Lat projection · right wrist radiograph · follow-up study · in cast —

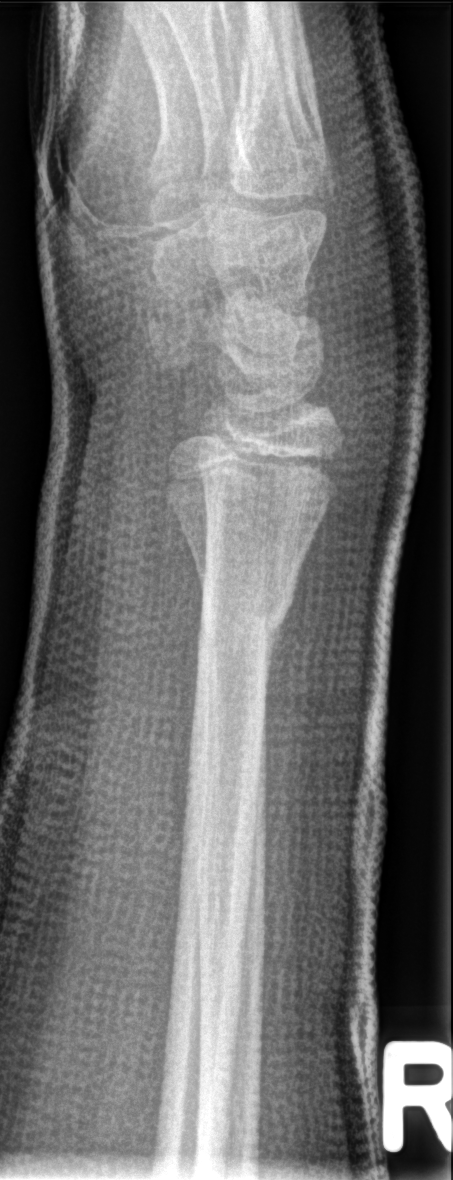 (coordinates are [x1, y1, x2, y2] in image pixels)
AO code = 23r-M/3.1
Bone fracture = 1 @ <194,587>-<296,656>